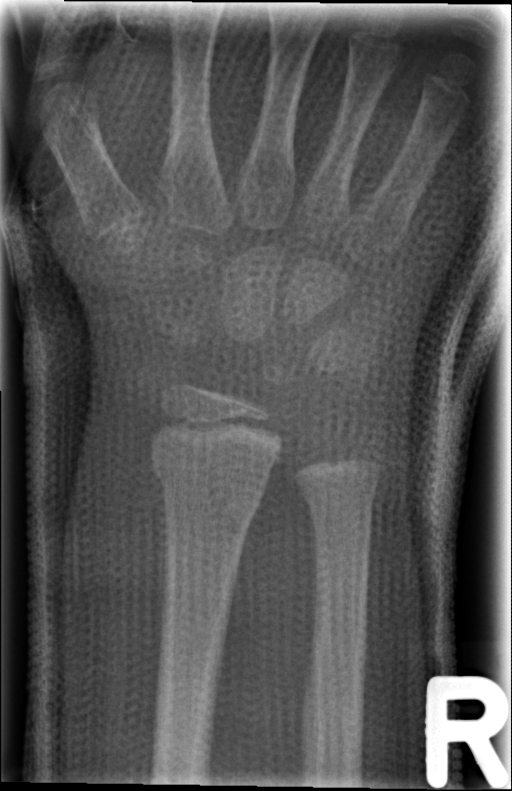 Frontal | right wrist plain film | imaged through cast | 73.7 mm image width:
Coordinates are [x1, y1, x2, y2] in image pixels. Fx identified at [150, 436, 279, 524]; [294, 471, 384, 524]. Fracture classified AO/OTA 23-M/2.1.